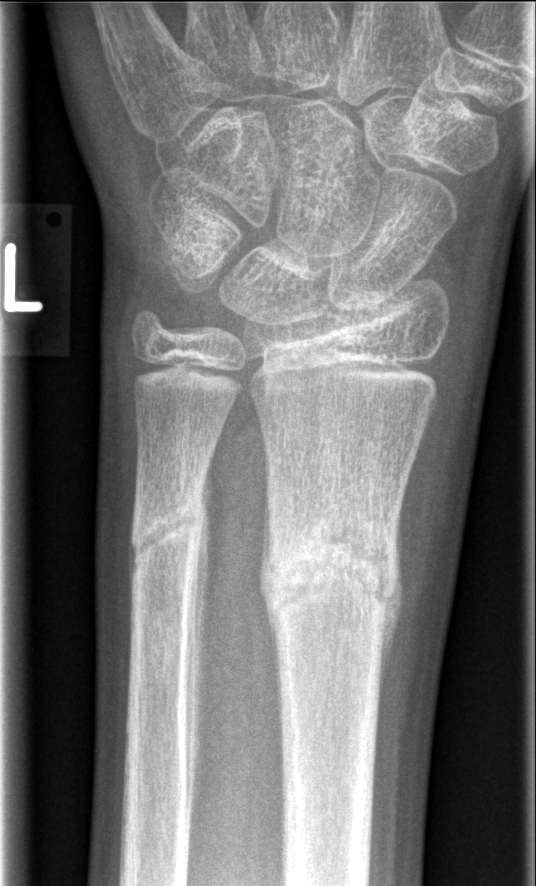
L wrist radiograph, AP projection, pediatric patient (boy, age 14.7), 536x886
Boxes as x1,y1,x2,y2 (top-left / bottom-right, pixel units).
Three periosteal new bone at [x1=189, y1=478, x2=212, y2=809] [x1=378, y1=521, x2=407, y2=718] [x1=261, y1=492, x2=284, y2=740].
AO code 23-M/3.1.
Fx identified at [x1=256, y1=502, x2=408, y2=660]; [x1=126, y1=489, x2=210, y2=576].